Lateral view | right wrist plain radiograph of the wrist 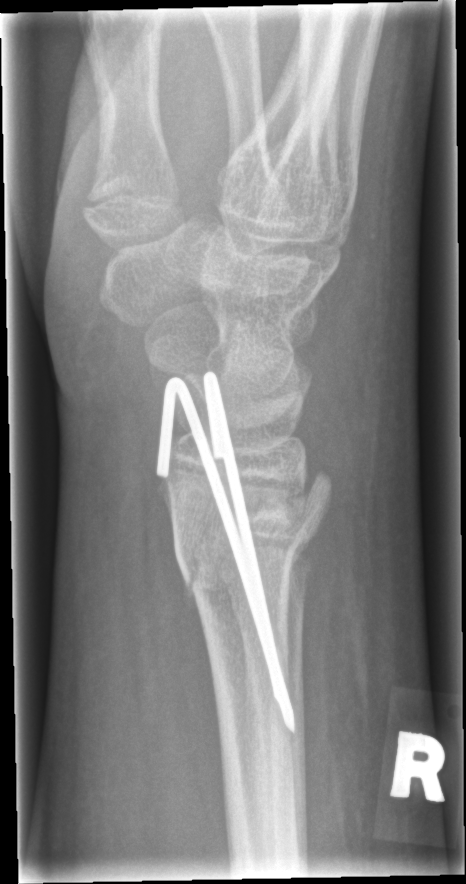
ao: 23r-E/2.2
metal: 1 @ bbox(155, 368, 296, 736)
fracture: 1 @ bbox(171, 461, 336, 604)